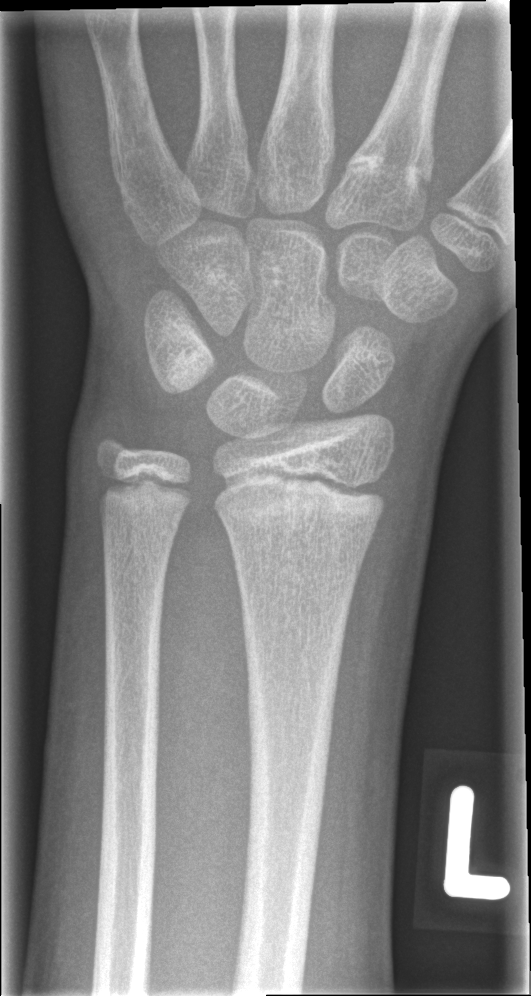

Left wrist pediatric wrist radiograph, PA/AP projection, age 12.1 y, male, image size 531x996 —
{
  "fracture": "none labeled"
}